Rt wrist XR; obl; 8.7-year-old boy; presentation radiograph; Siemens.
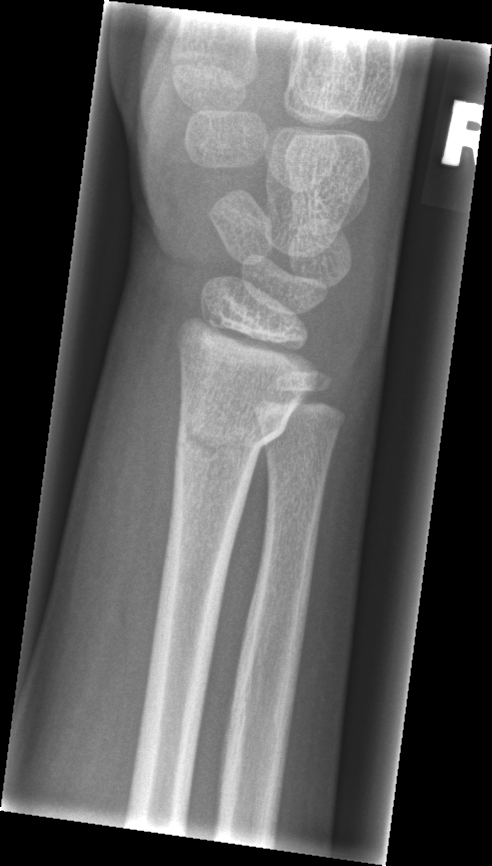 Findings: AO/OTA classification: 23r-M/3.1. Fracture identified at 171,403,292,463.